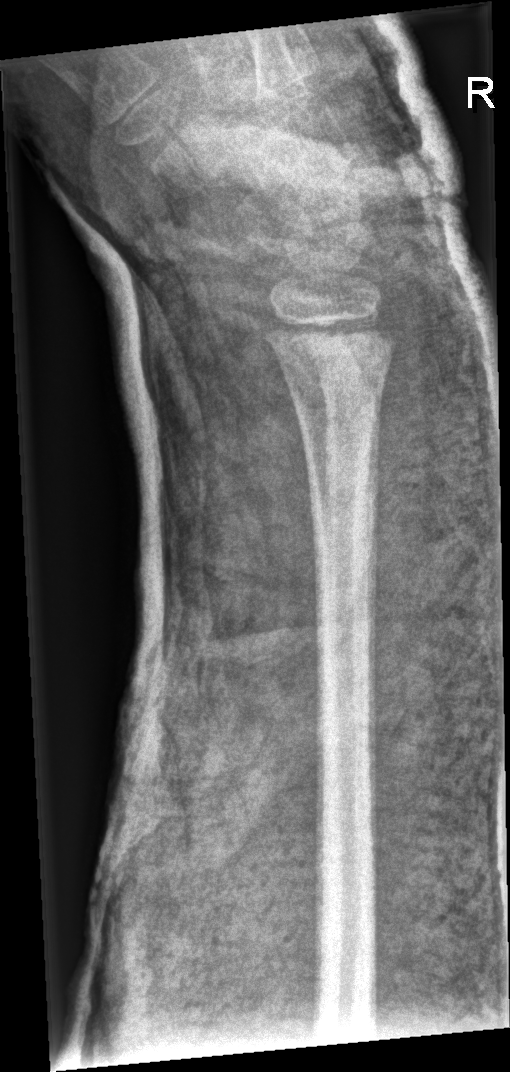 Lat | Rt plain radiograph of the wrist | boy, 10 yo | cast present:
AO/OTA classification: 23r-M/3.1.
Fracture present but not clearly seen in this view.